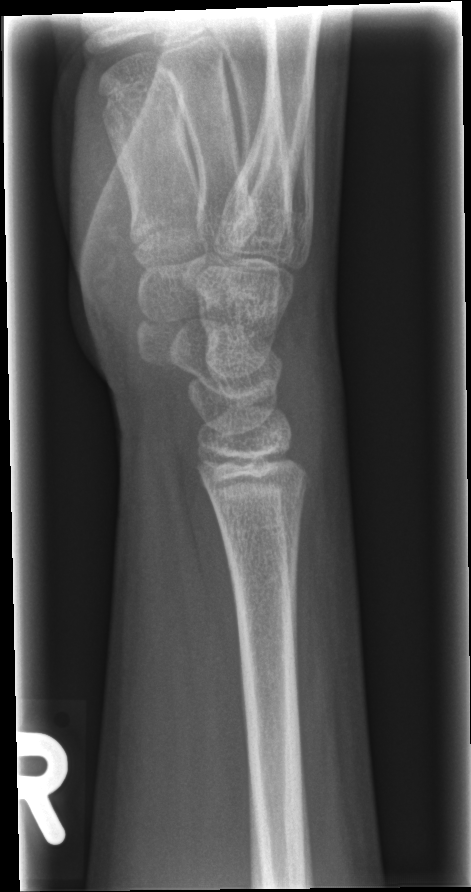 Lateral projection · R wrist X-ray · presentation radiograph · image 67.8 mm wide · 471 x 892 px:
No fracture bounding box.